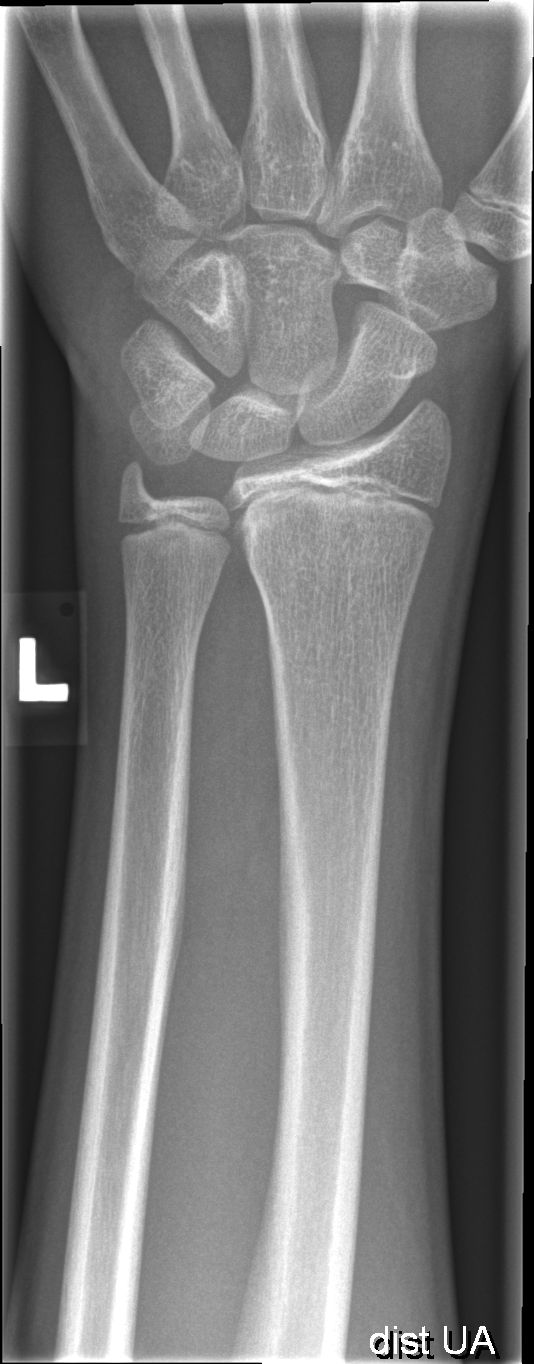
AP view | left wrist X-ray | 15.2y M | image size 534x1364
  ao: 23r-M/2.1
  fracture: present but not clearly seen in this view